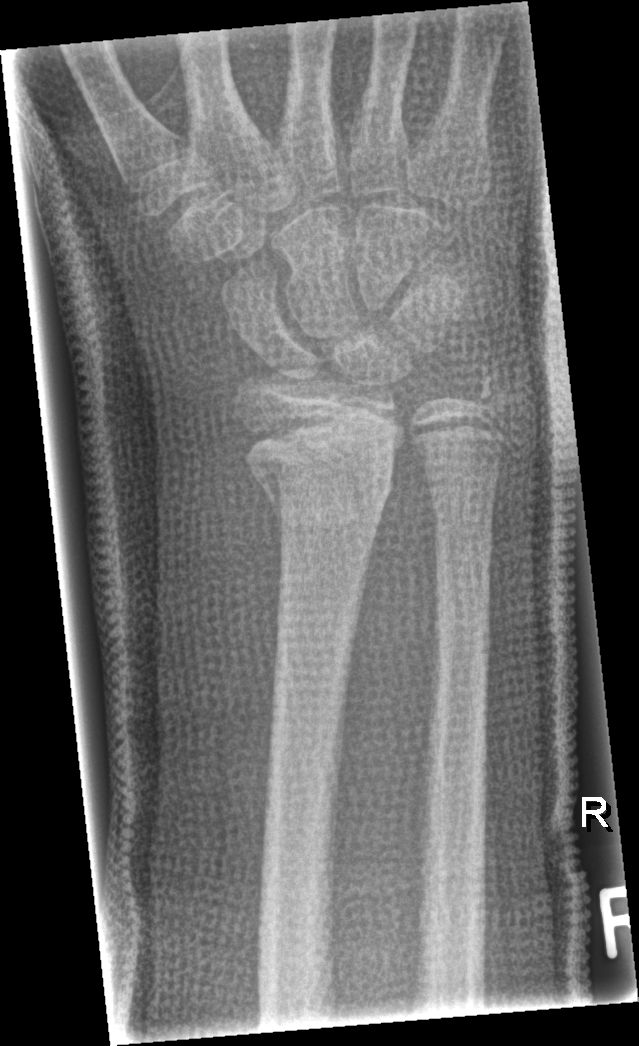
Rt plain radiograph of the wrist | PA view | imaged through cast | Siemens
(pixel coordinates, top-left origin, xyxy)
bone fracture = 2 @ (238, 440, 398, 534), (460, 364, 514, 426)
AO classification = 23r-M/3.1; 23u-E/7